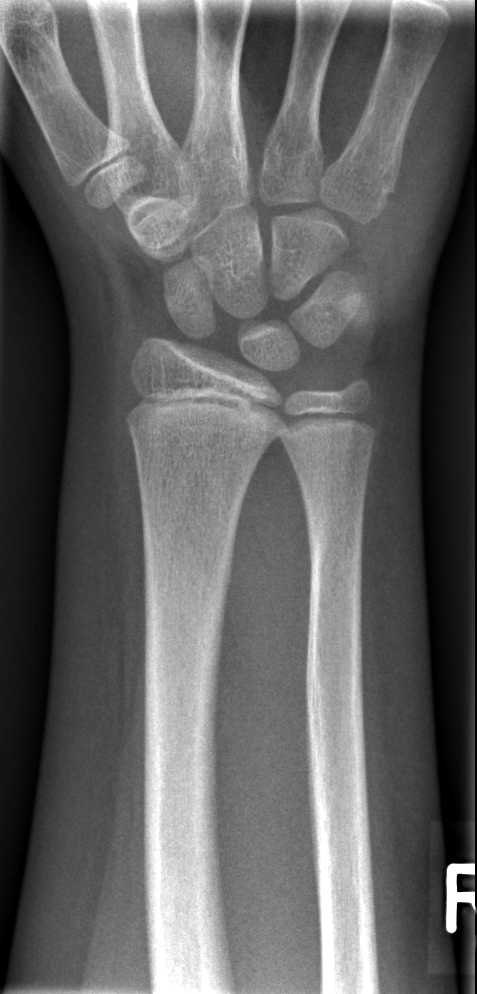
Right wrist plain film; PA/AP projection:
  fracture: none labeled